L wrist plain film · PA projection · boy, 5.8 yo —

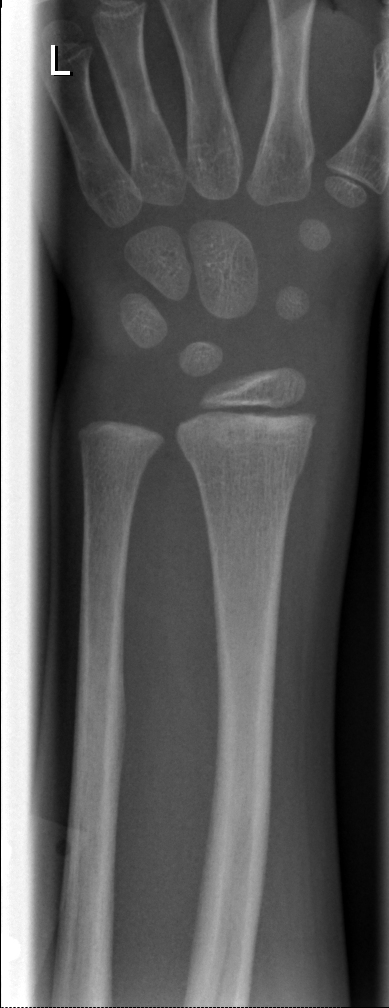
bone fracture = [x1=181, y1=436, x2=311, y2=496]
AO code = 23r-M/2.1